AP projection, L plain radiograph of the wrist, image width 75.7 mm:

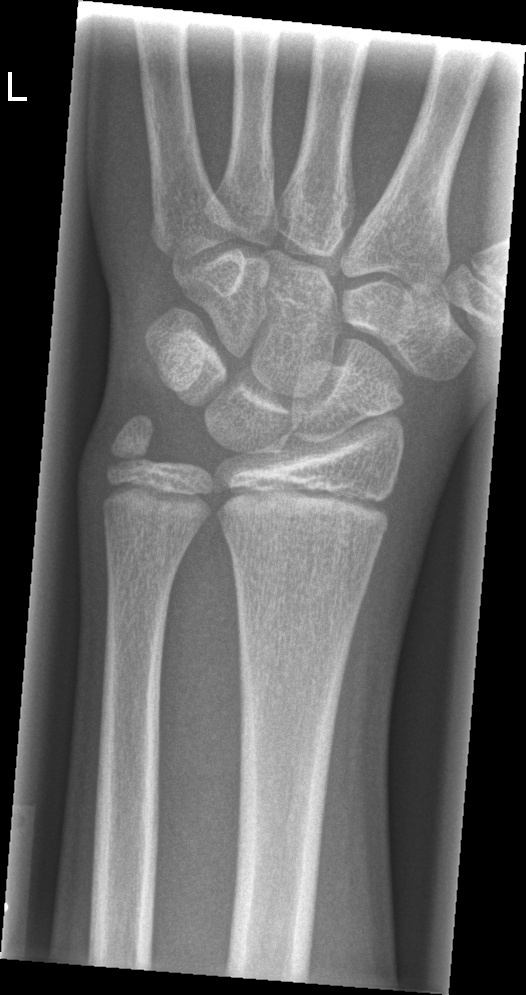

fracture: 1 @ (left=104, top=413, right=156, bottom=472)